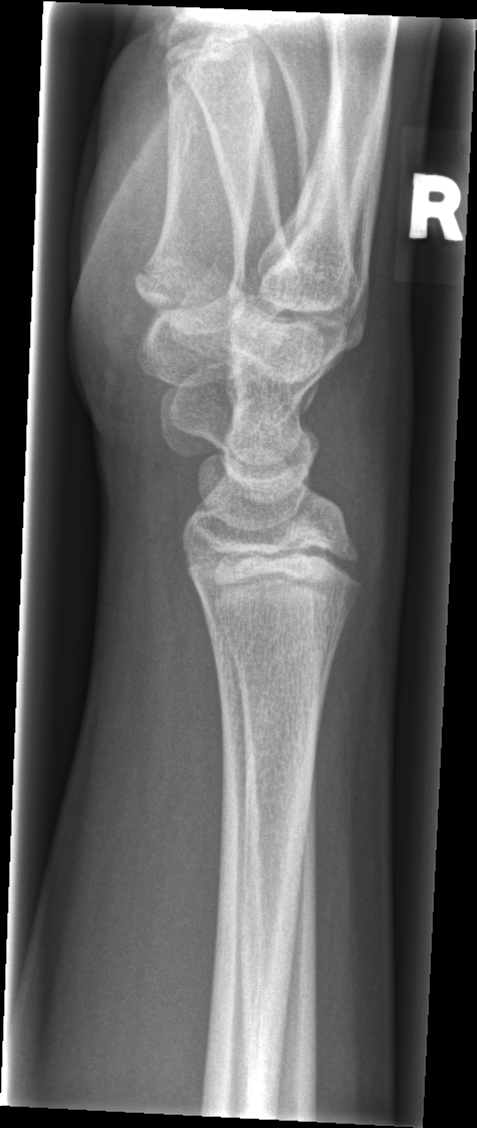

Lateral view; right wrist pediatric wrist radiograph; 12.8-year-old female; image size 477x1128:
Fx: none labeled